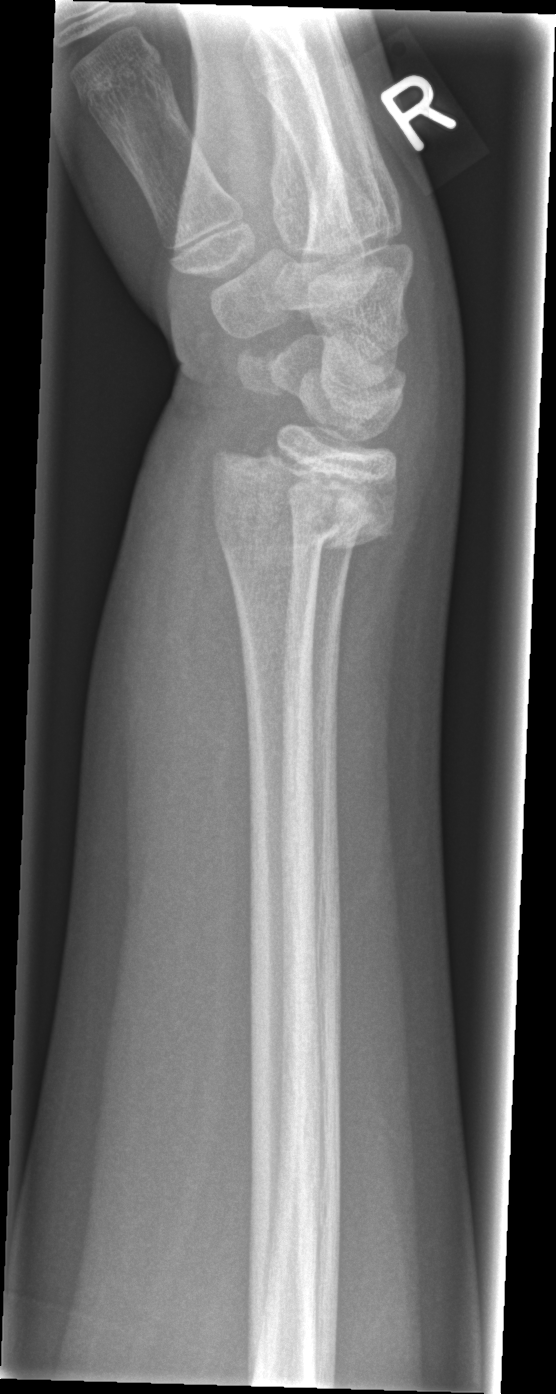 Lat | R pediatric wrist radiograph | 556 by 1394 pixels
(boxes as x1,y1,x2,y2 (top-left / bottom-right, pixel units))
Bone fracture = bbox(205, 440, 400, 553)
Pronator sign = bbox(170, 510, 254, 1078)
AO/OTA = 23r-E/2.1; 23u-E/7